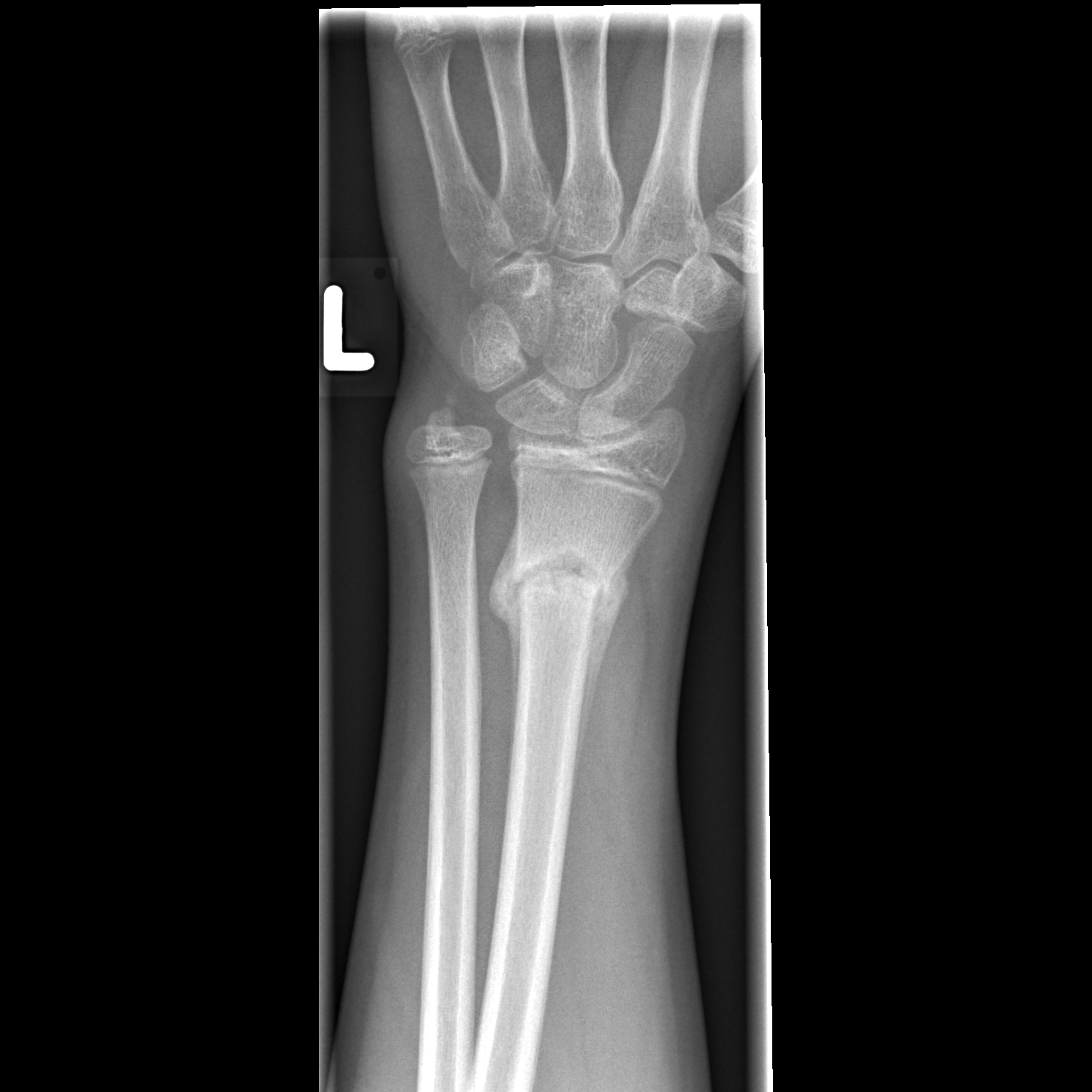 Left wrist plain radiograph of the wrist · frontal · age 14.3 y, boy · follow-up · detector: Agfa · 212.9 mm image width
AO code = 23r-M/3.1; 23u-E/7
Fx = 2 @ (501, 532, 627, 622); (417, 387, 471, 441)
periosteal reaction = (565, 506, 658, 851) (487, 502, 524, 802)